Lat view; Lt pediatric wrist radiograph; 15.1-year-old female; image width 70.6 mm —

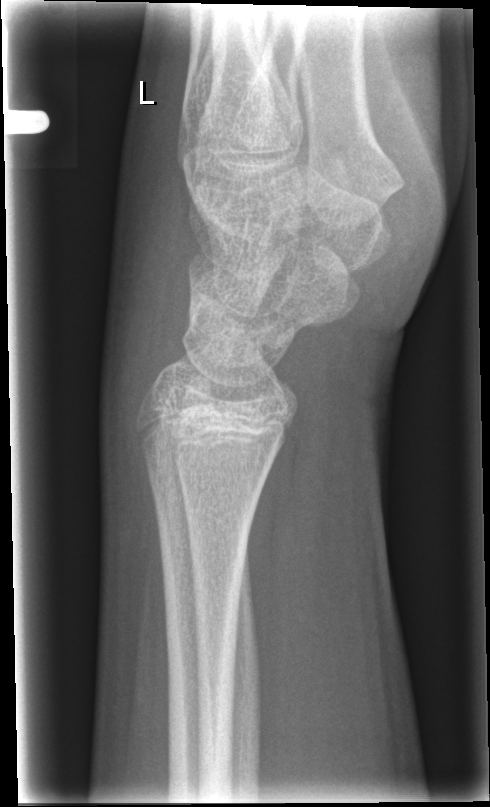
No fracture annotation.